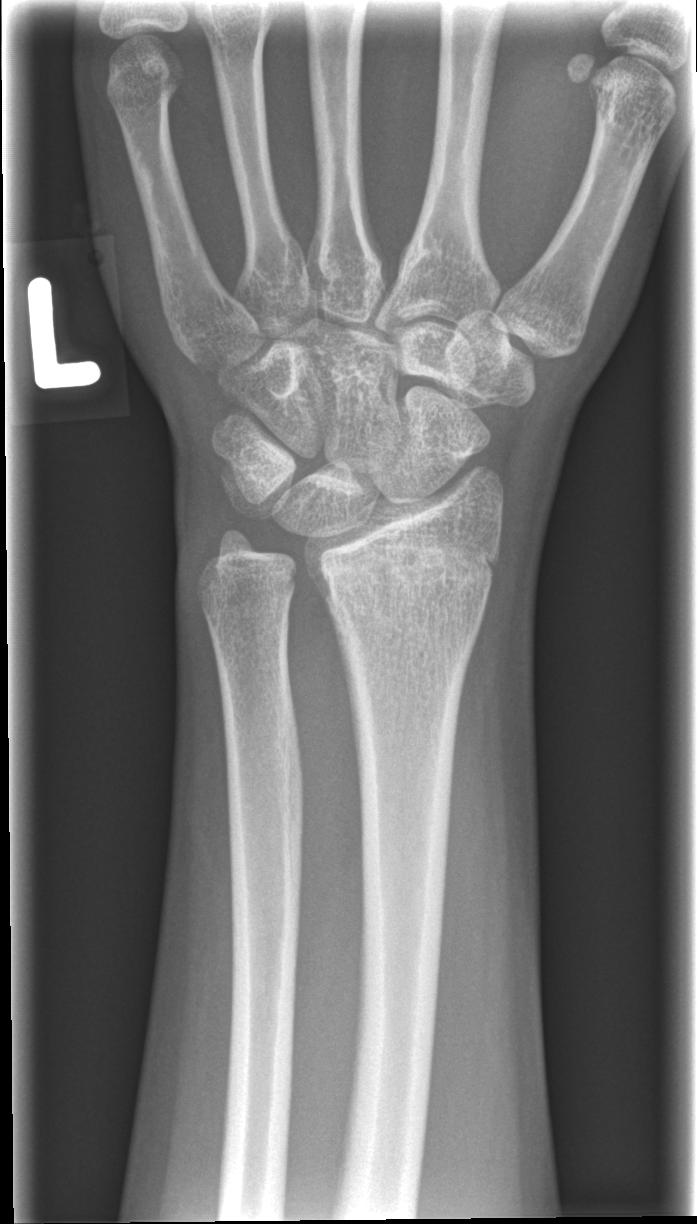

Lt wrist X-ray · PA/AP · 100.4 mm image width · image size 697x1224 —
{"ao": "23r-M/2.1", "fracture": "present but not clearly seen in this view"}